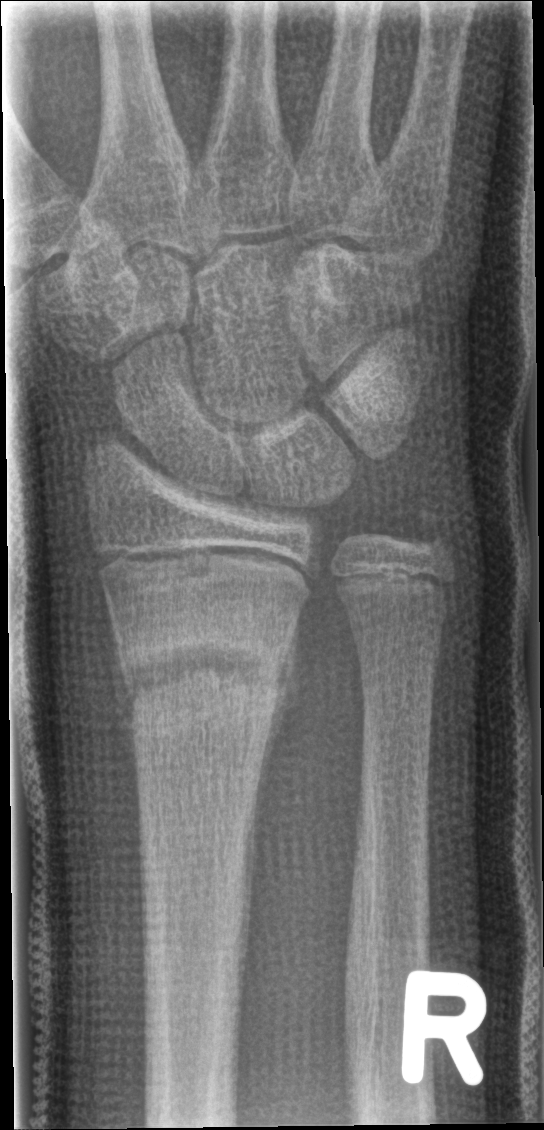

PA/AP view | right wrist XR | follow-up study | cast present.
Bone fracture: 114,625,295,729 | 398,487,464,569
AO classification: 23r-M/3.1; 23u-E/7
Periosteal reaction: 252,607,302,847